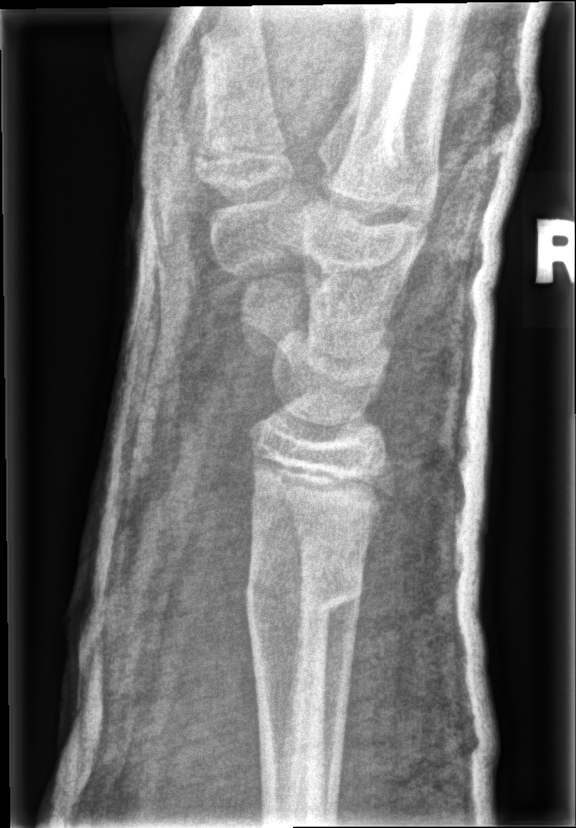

Rt wrist plain film | lat view | age 12.1 y, female | subsequent exam | cast present | Siemens | image size 576x828 —
(boxes as x1,y1,x2,y2 (top-left / bottom-right, pixel units))
Fracture = 1 @ (237, 556, 371, 627)